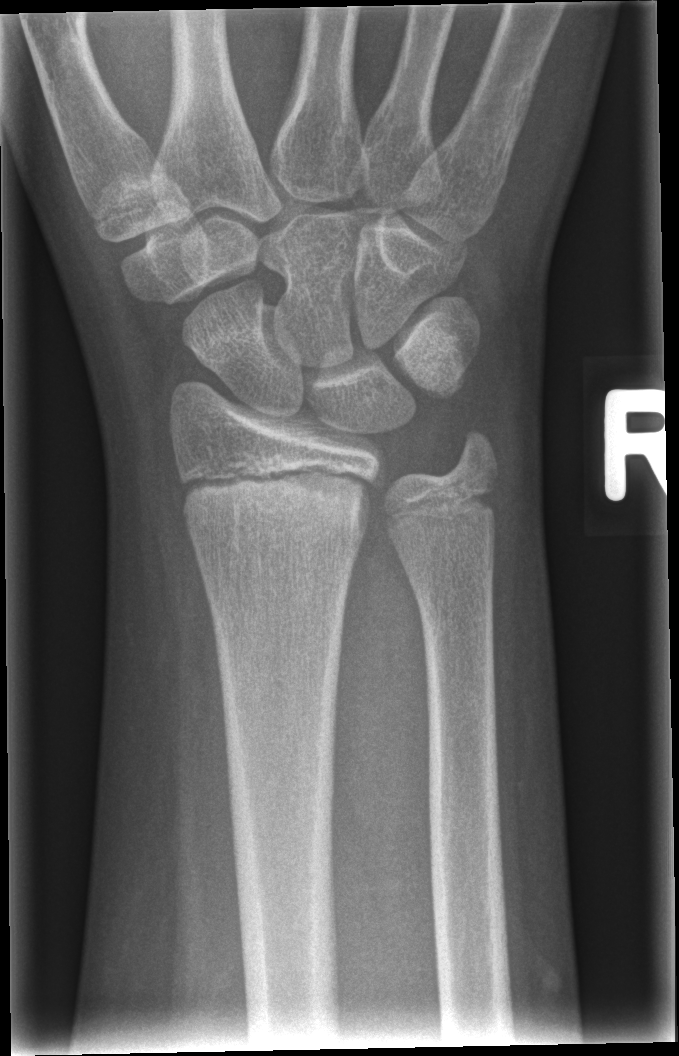 Frontal view, right pediatric wrist radiograph, 13-year-old boy.
Q: Is there a fracture?
A: Fx — (left=170, top=456, right=383, bottom=550), (left=445, top=416, right=506, bottom=486)